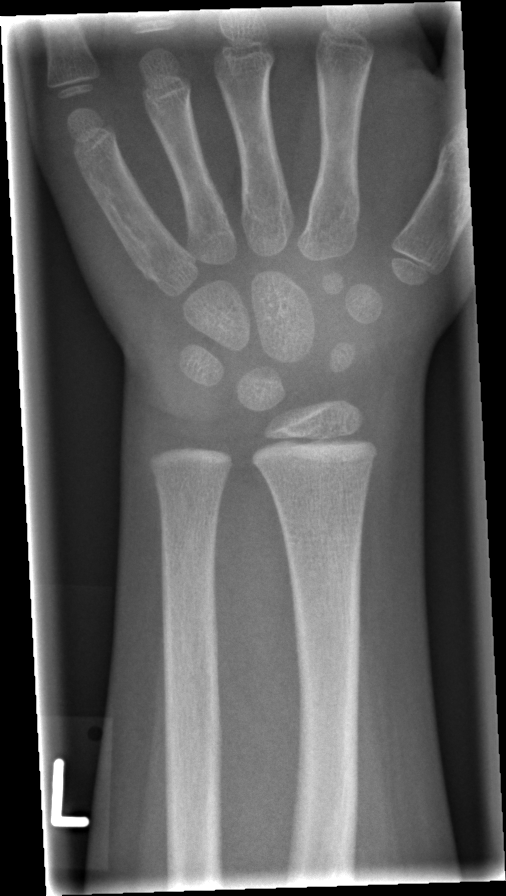

Left wrist X-ray; frontal view; pediatric patient (female, age 3.5); index exam; Siemens
Fracture = none labeled